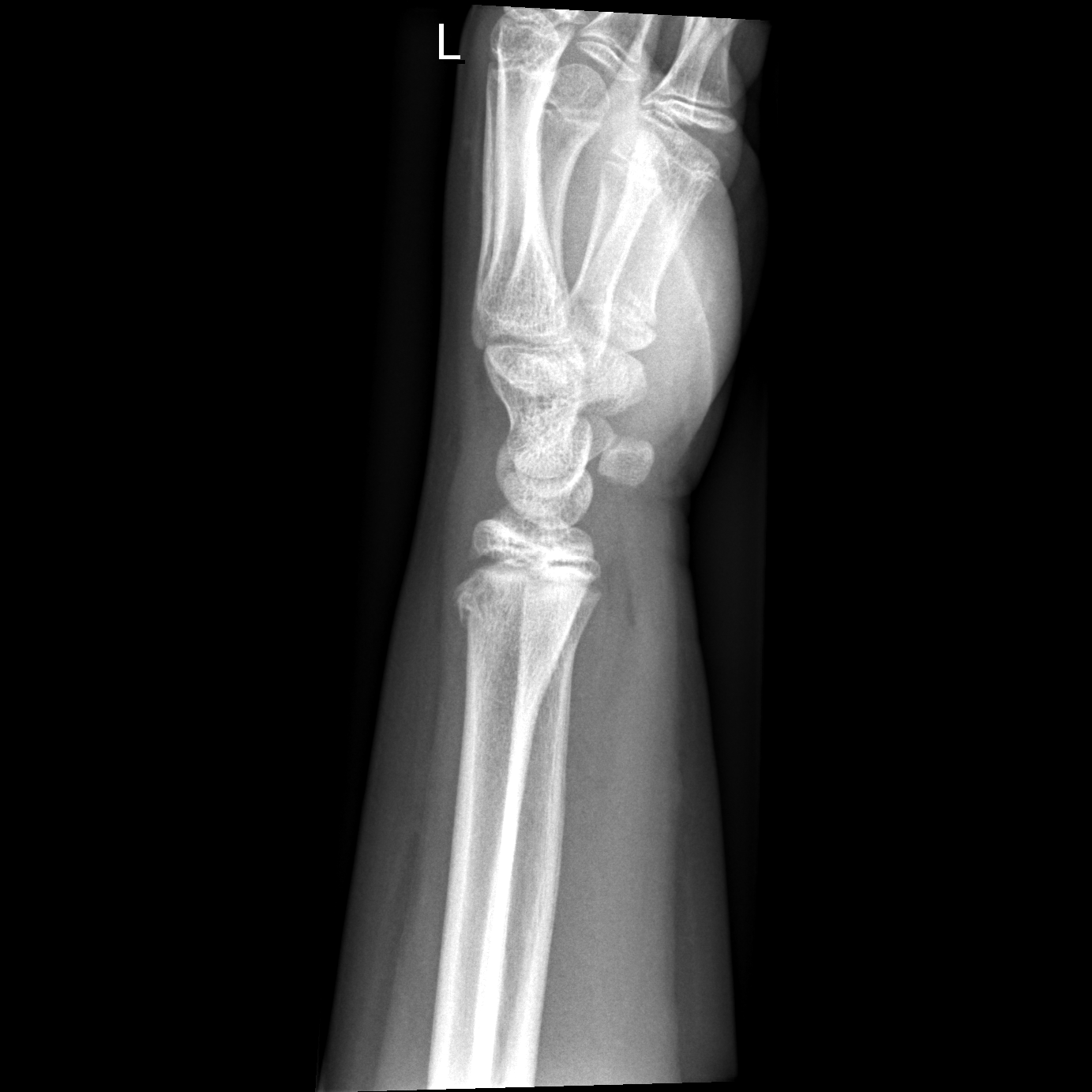
Left wrist radiograph, lat projection, age 12.3 y, male, initial study.
- Bounding boxes in image-pixel xyxy.
- One positive pronator fat-pad sign at [549, 516, 639, 885].
- Bone fracture — [449, 569, 584, 649].
- AO code 23r-M/2.1; 23u-E/7.